Lateral view | Lt wrist plain film:
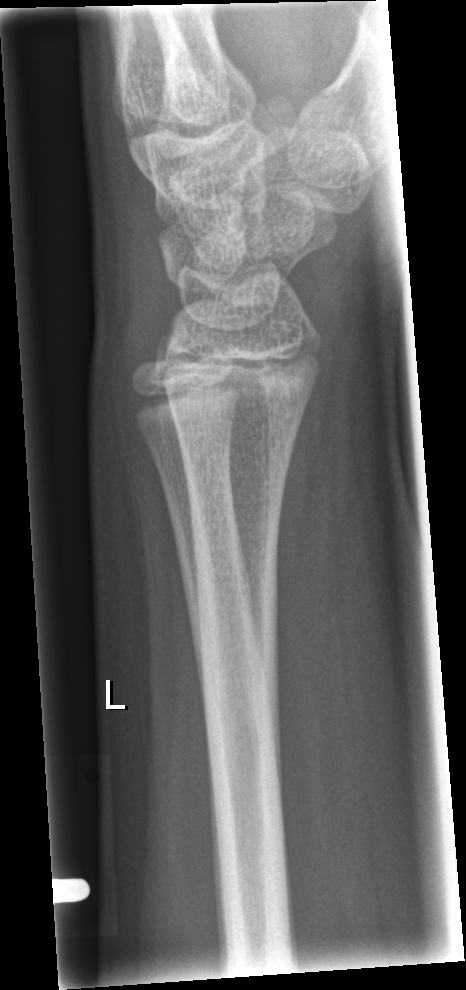

No Fx annotated.